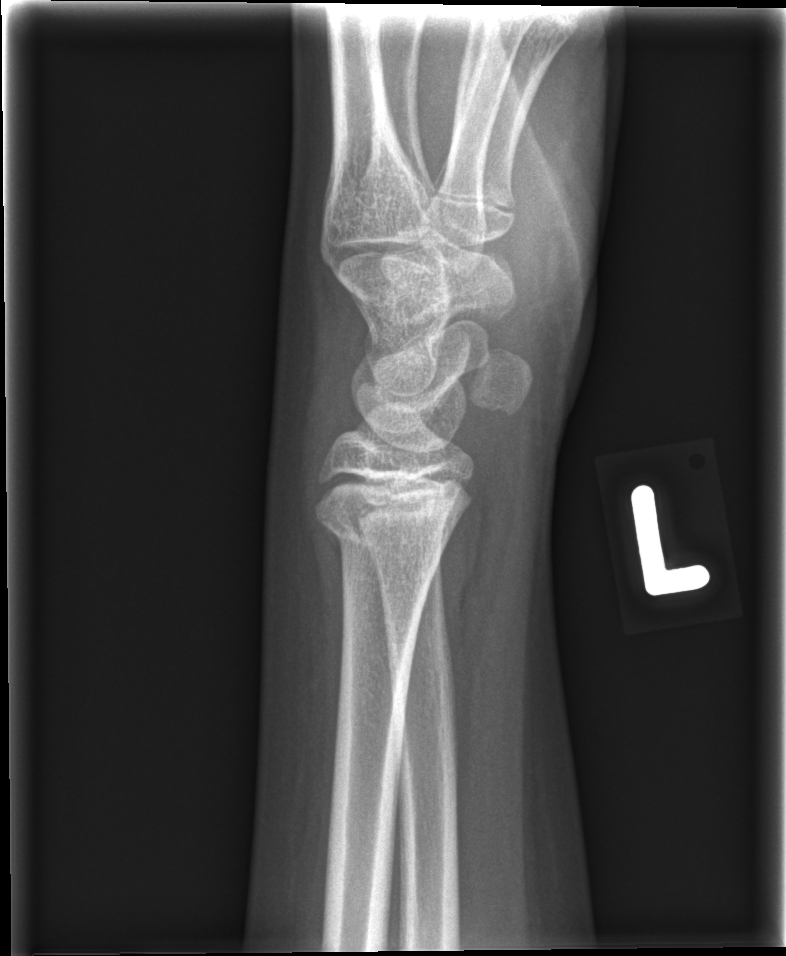

Lateral view, L plain radiograph of the wrist, image width 113.2 mm —
{"fracture": "1 @ (313, 495, 462, 576)"}